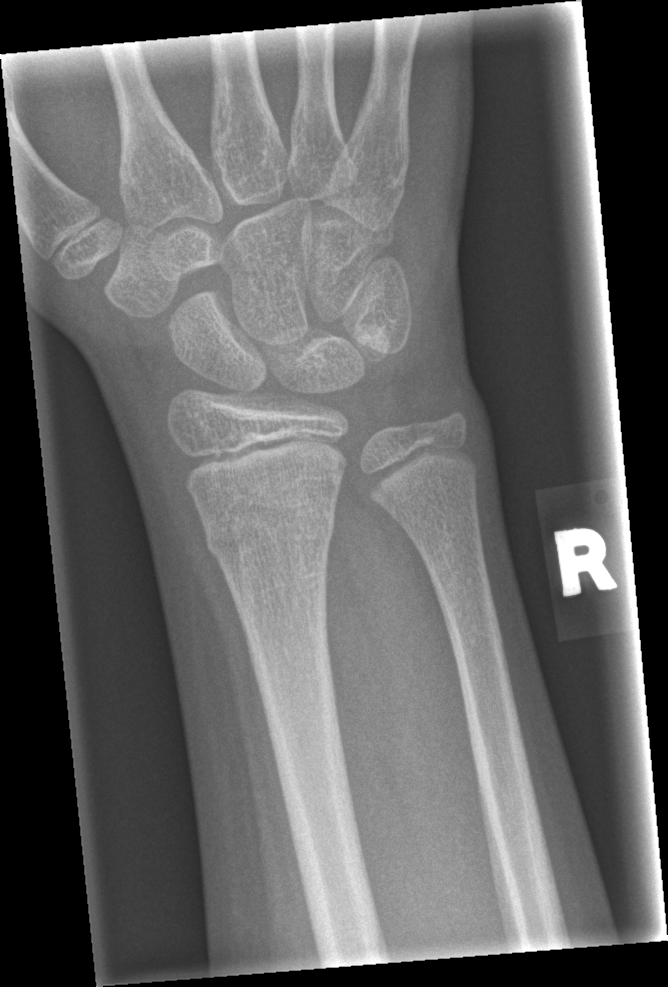 Right wrist X-ray; AP view —
• AO/OTA classification: 23r-M/2.1.
• Fx: [199, 497, 341, 562].